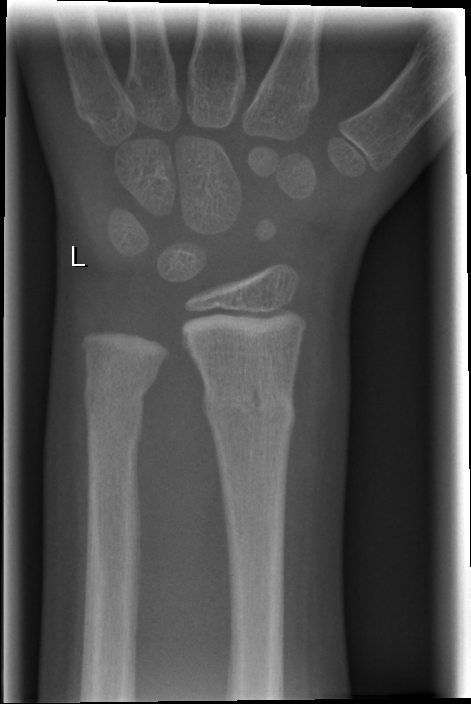
L wrist radiograph | frontal | 4.6-year-old girl | image size 471x704 —
ao: 23-M/2.1
fracture: (left=200, top=378, right=299, bottom=437); (left=80, top=374, right=154, bottom=451)